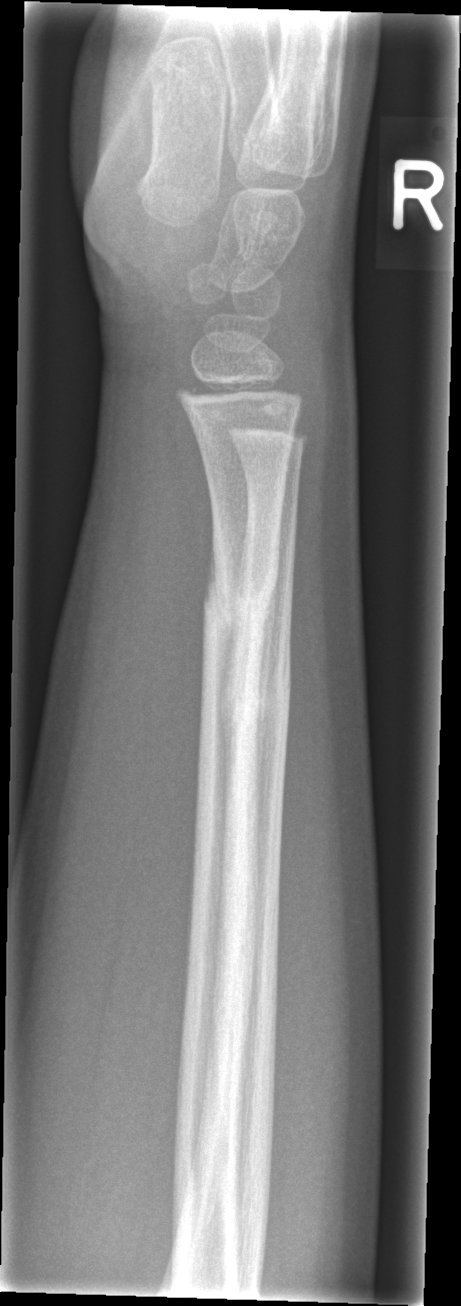

Lat view; right wrist radiograph; pediatric patient (boy, age 7.6); detector: Siemens; 66.4 mm image width:
FINDINGS: AO code 22-D/2.1. Bone fracture identified at [x1=199, y1=554, x2=281, y2=638]; [x1=224, y1=635, x2=295, y2=732].